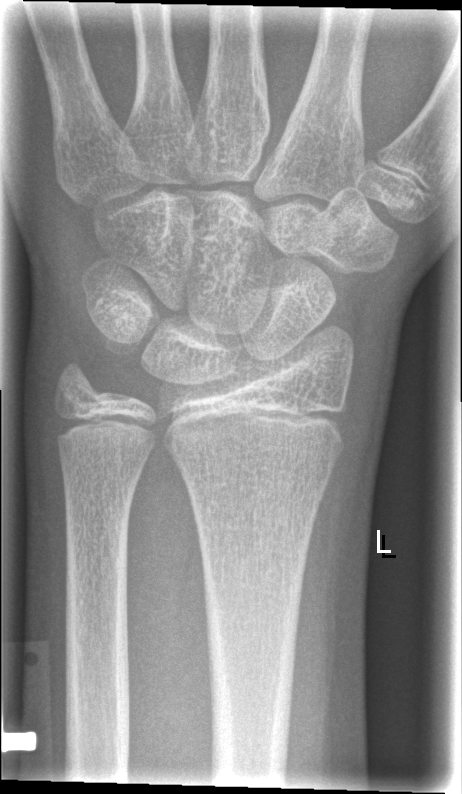
Lt plain radiograph of the wrist; AP view; 10.9y F; Siemens
fracture: none labeled